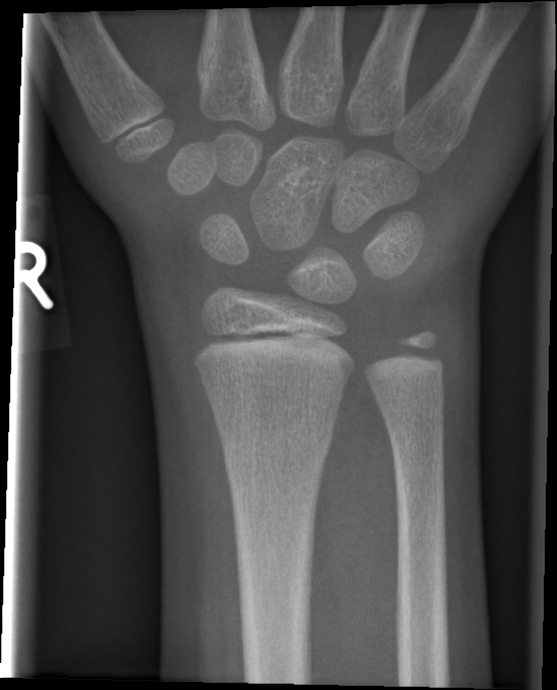 Rt wrist plain film | posteroanterior view | acquired on Siemens | 557 by 690 pixels
AO/OTA = 23r-M/2.1
Bone fracture = [212, 411, 338, 467]